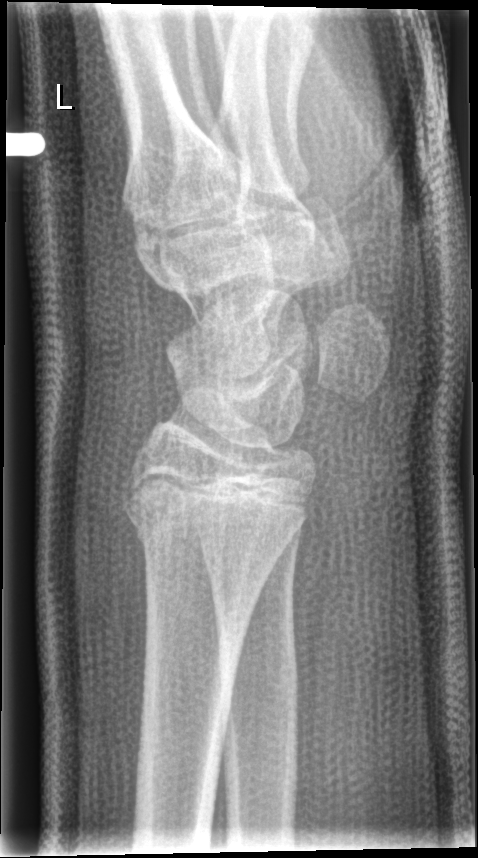
Lat; Lt wrist XR; age 14.6 y, girl; 478x858:
(boxes as x1,y1,x2,y2 (top-left / bottom-right, pixel units))
bone fracture: 1 @ [117, 480, 309, 548]
AO classification: 23r-M/2.1